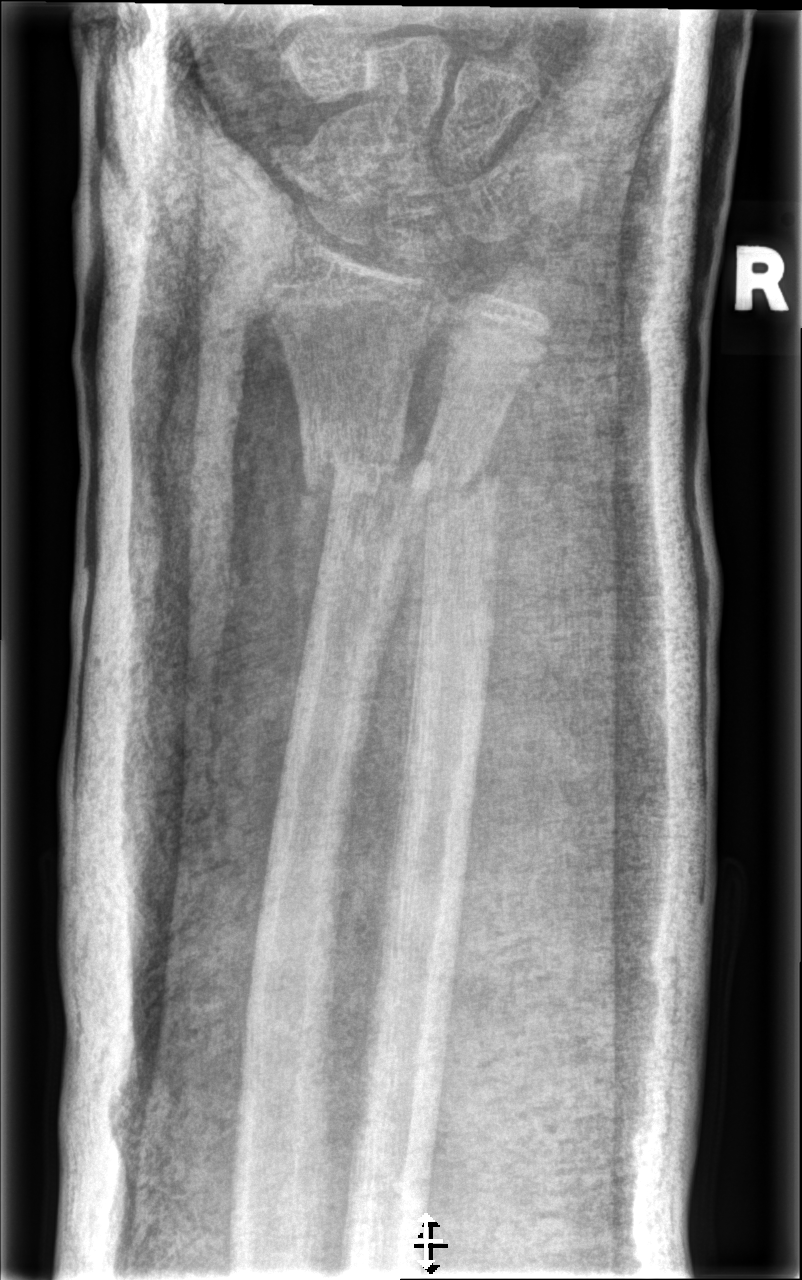 Frontal | right wrist XR | cast present —
Findings: (boxes as x1,y1,x2,y2 (top-left / bottom-right, pixel units)) Fracture classified AO/OTA 23-M/3.1. Two bone fractures at (296, 417, 438, 536), (414, 431, 509, 530).